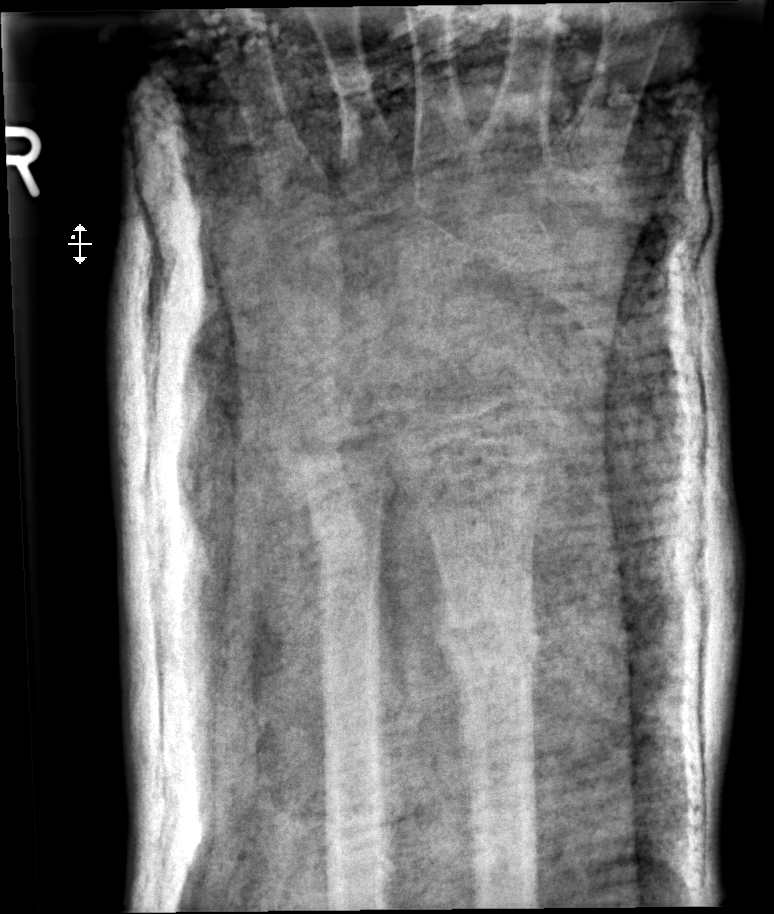
Posteroanterior projection | Lt plain radiograph of the wrist | 7.9-year-old boy | 774x914:
* Fx identified at (left=440, top=602, right=546, bottom=691), (left=301, top=510, right=390, bottom=564).